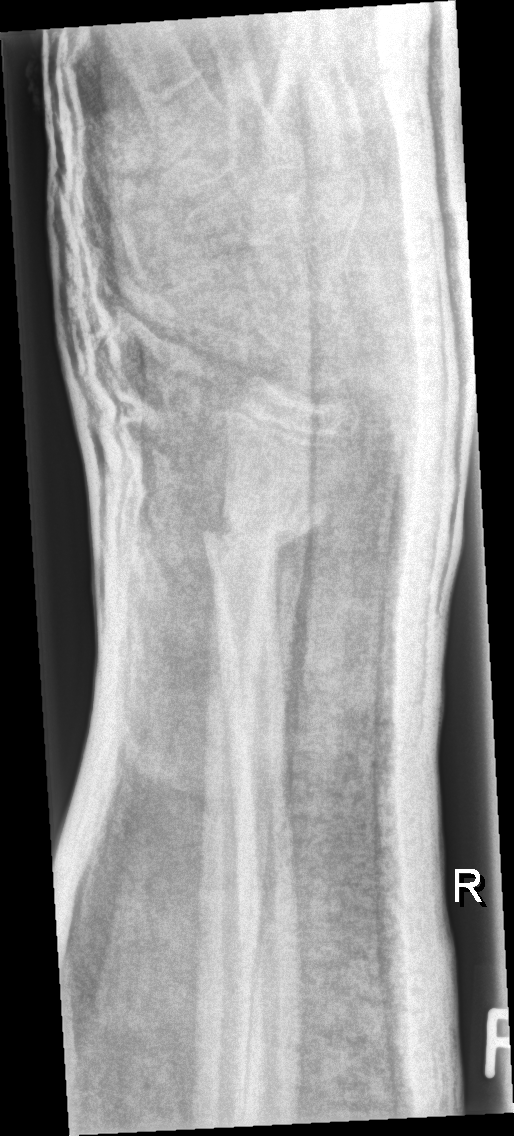
Lateral, right wrist X-ray, Siemens, image size 514x1136.
fracture: 1 @ bbox(199, 500, 317, 597)